Lat projection, left wrist plain radiograph of the wrist, pediatric patient (boy, age 6.7): 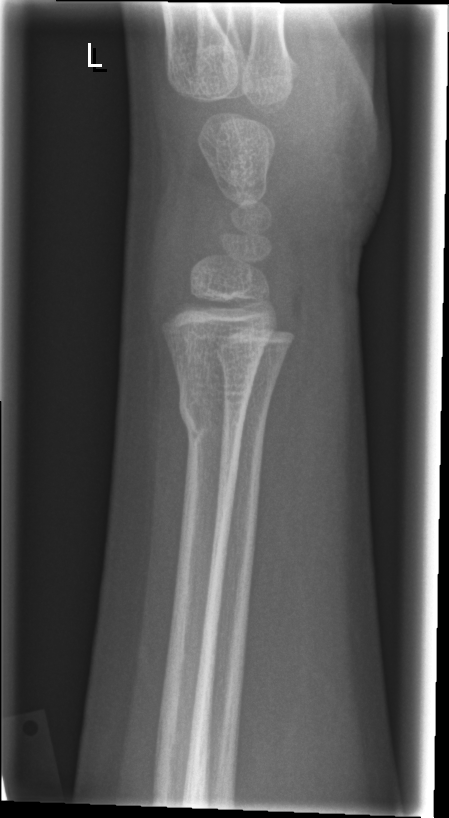

FINDINGS: Fx: bbox(174, 379, 257, 453). AO/OTA classification: 23-M/2.1.